Lateral view · right wrist radiograph · imaged through cast · Siemens.

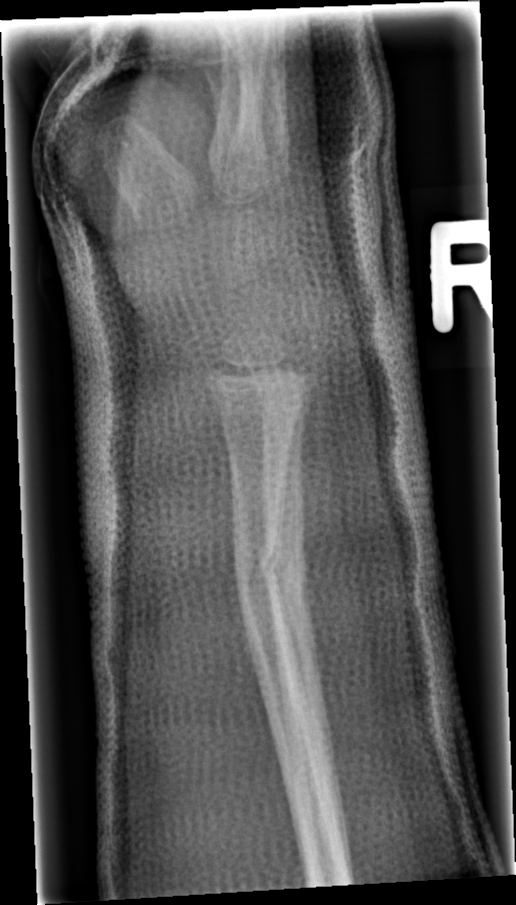

Findings: Fx: 230,535,313,620. Fracture classified AO/OTA 22-D/2.1.